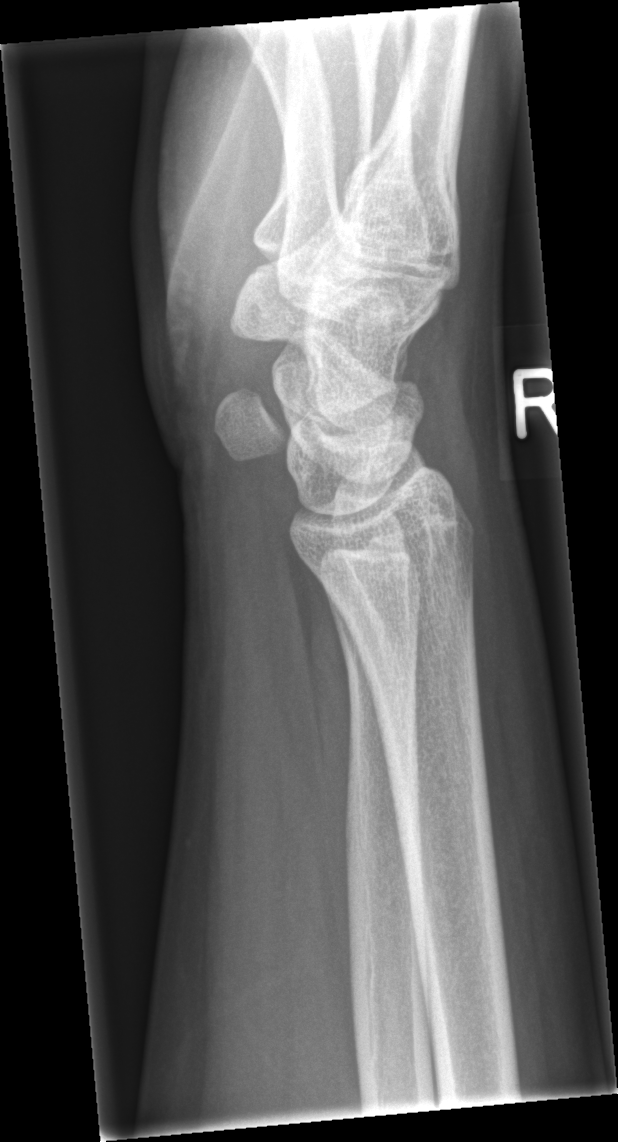
Lat projection, right plain radiograph of the wrist, presentation radiograph, image 89.0 mm wide, 618 x 1142 px:
Fx = none labeled